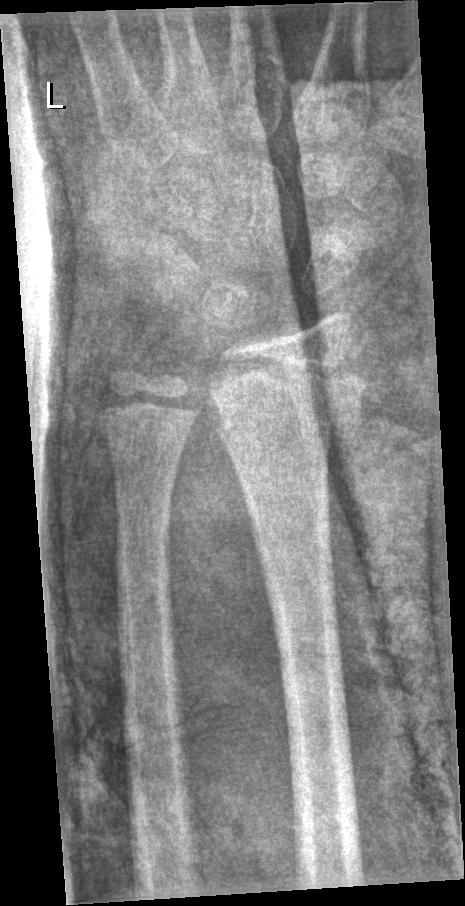
L wrist X-ray, PA view
Fracture: (left=208, top=361, right=370, bottom=444).